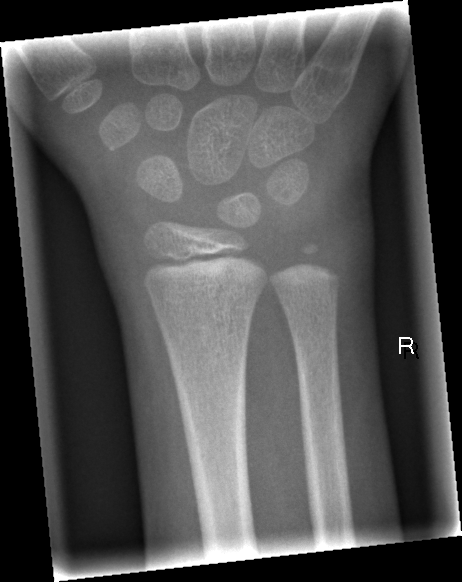
R plain radiograph of the wrist | AP projection | presentation radiograph.
Q: AO code?
A: AO/OTA classification: 23r-M/2.1
Q: Any fracture seen?
A: Fracture present, though not clearly seen in this view